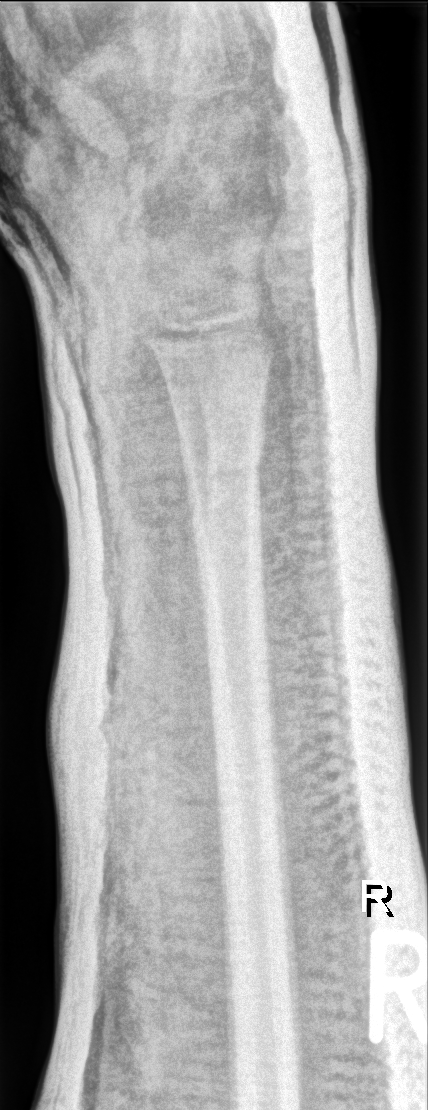 Rt wrist XR; lat view; cast in situ; image width 61.6 mm; 428 x 1110 px —
AO/OTA classification: 23r-M/2.1.
Bone fracture identified at <173,417>-<271,518>.